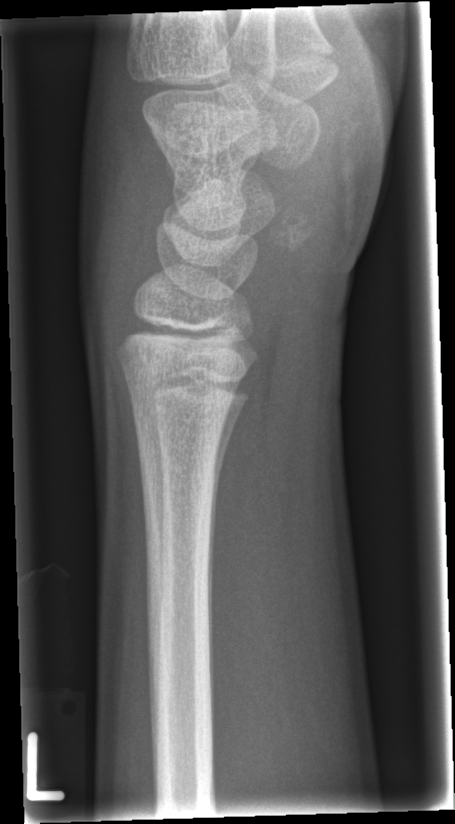 Lateral view · L wrist X-ray · index exam · image width 65.5 mm.
fracture: none labeled
soft-tissue swelling: 1 @ 78 122 164 354